Lat; right wrist plain radiograph of the wrist; pediatric patient (girl, age 10.6); subsequent exam; imaged through cast; 75.2 mm image width.
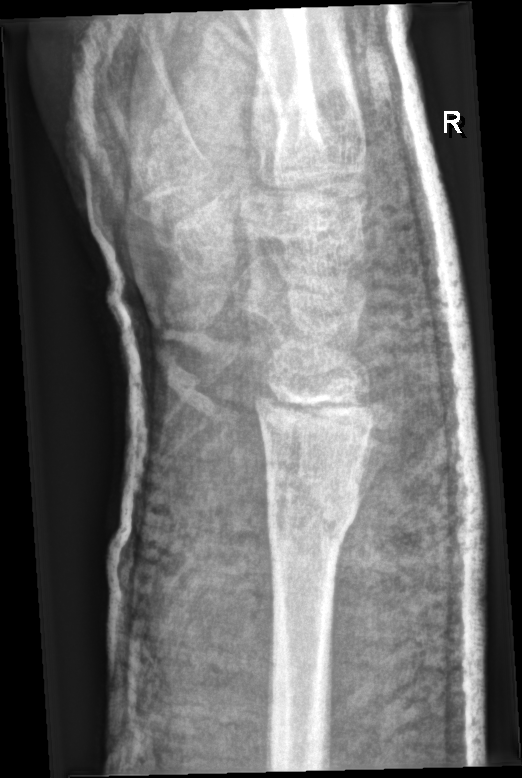
Q: Any fracture seen?
A: Fracture — bbox(263, 469, 369, 541)
Q: What is the AO/OTA classification?
A: AO/OTA classification: 23-M/2.1